Lateral view; left wrist radiograph; 1.5y M; index exam: 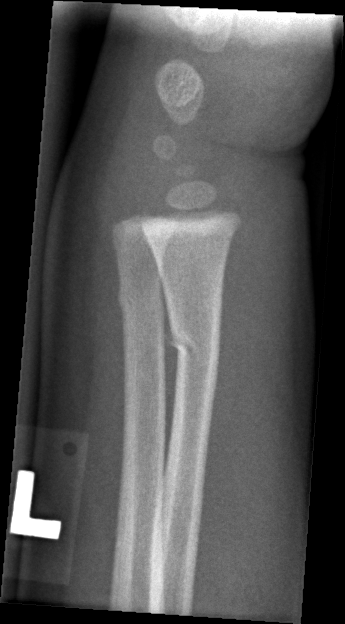

Coordinates are [x1, y1, x2, y2] in image pixels.
Bone fractures — <164,316>-<224,371> <114,285>-<166,317>.
AO code 23-M/2.1.